Rt wrist radiograph, PA/AP projection, 2.8y M, acquired on Siemens — 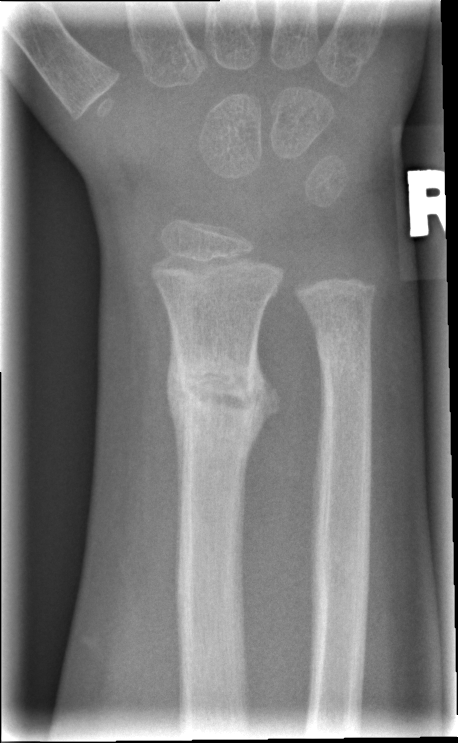

osteopenia = present
Fx = (166, 354, 263, 430), (310, 329, 377, 383)
AO/OTA = 23r-M/3.1; 23u-M/2.1
periosteal reaction = 3 @ (246, 334, 281, 464); (166, 319, 186, 537); (316, 354, 327, 466)